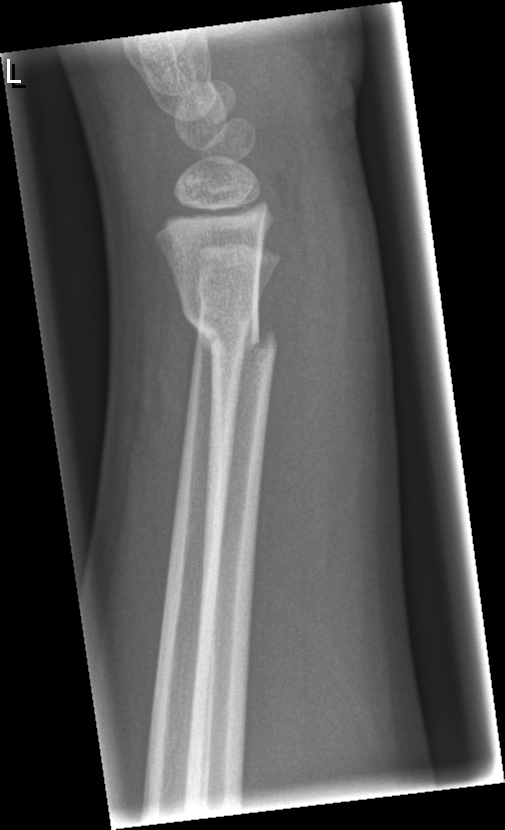 Lt pediatric wrist radiograph | lat.
Fx: 2 @ (left=182, top=305, right=279, bottom=364), (left=194, top=266, right=263, bottom=318)